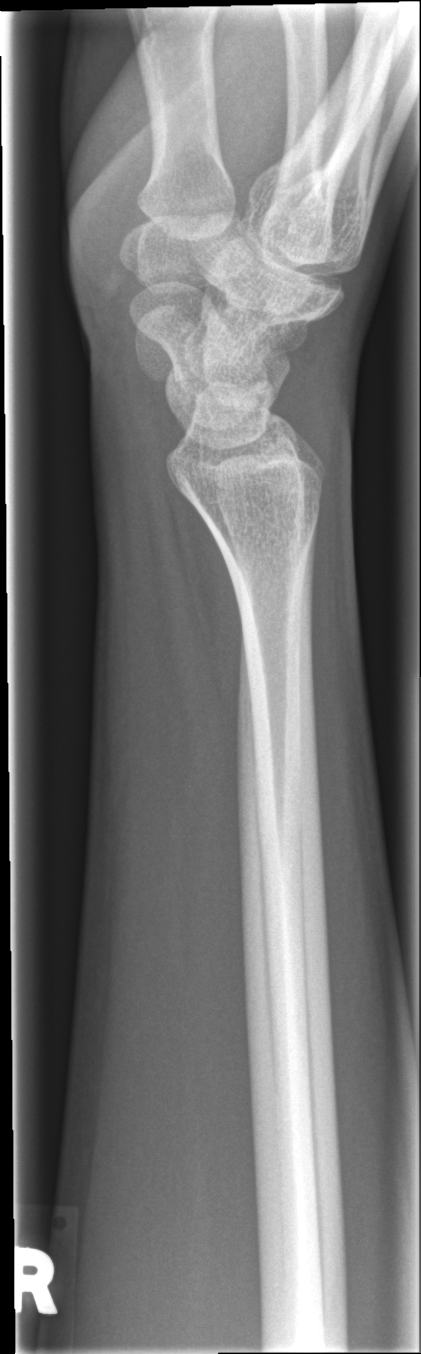 Lat; right wrist plain film —
bone fracture: none labeled